Lat projection · left wrist radiograph · index exam. 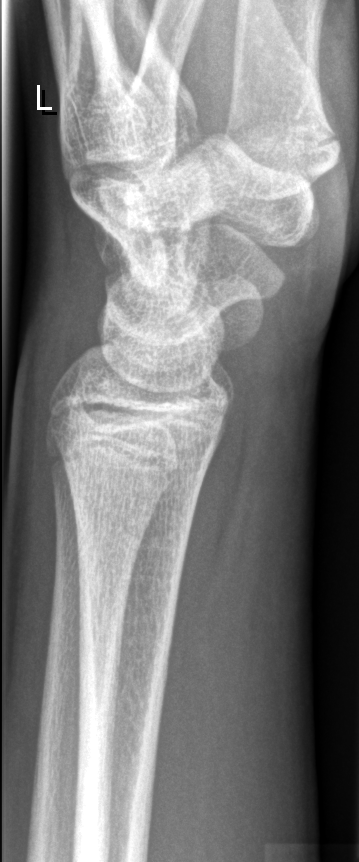 No fracture annotation.